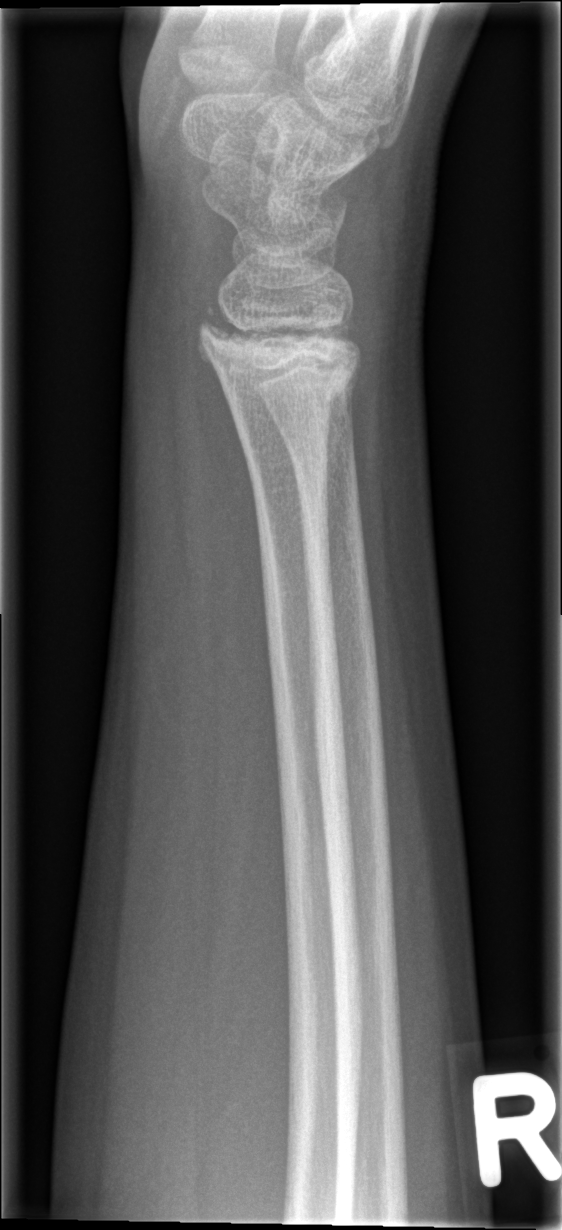
Lat; Rt wrist XR; pediatric patient (boy, age 12.4).
(bounding boxes in image-pixel xyxy)
Q: AO code?
A: AO code 23r-E/2.1; 23u-E/7
Q: Is there osteopenia?
A: Osteopenia
Q: Is there a fracture?
A: One bone fracture at [x1=192, y1=302, x2=364, y2=412]